Lateral projection; R pediatric wrist radiograph; acquired on Siemens. 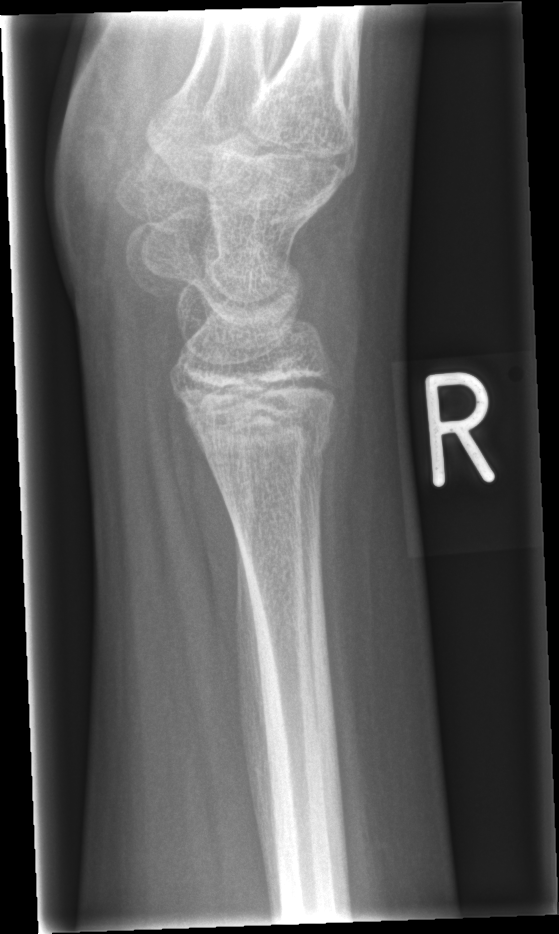 Bone fracture identified at bbox(183, 404, 338, 474). AO/OTA classification: 23r-M/2.1. Osteopenia.